Lat projection, R pediatric wrist radiograph, index exam: 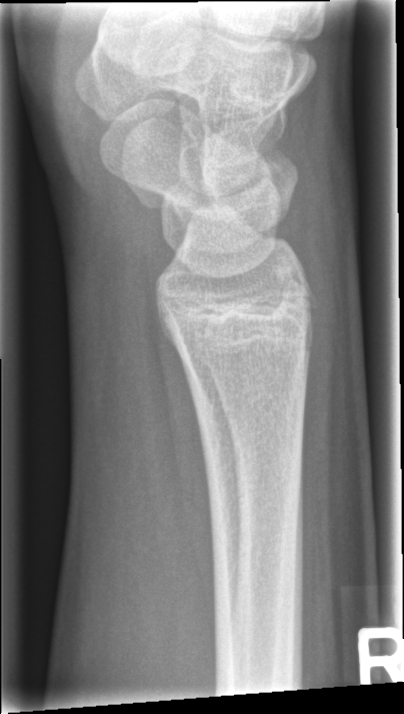 No fracture labeled.